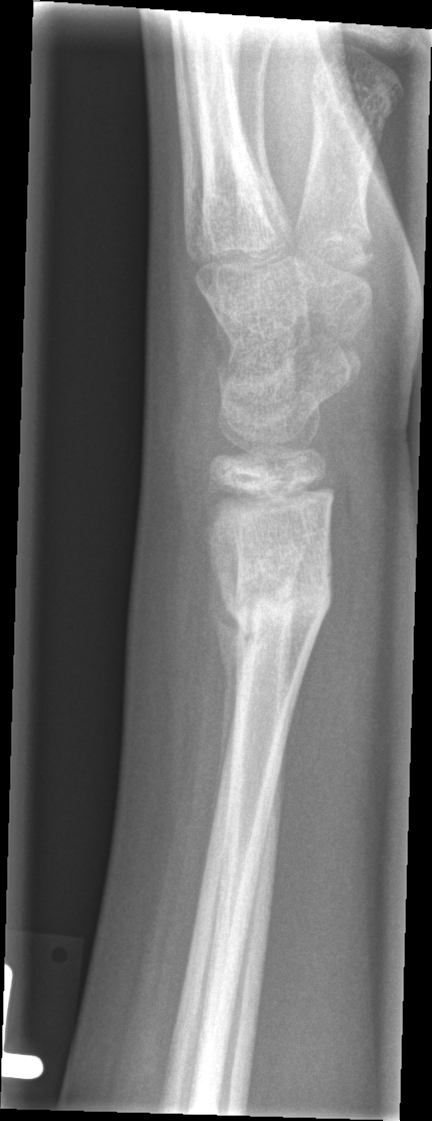

Lateral; left wrist pediatric wrist radiograph —
FINDINGS — Fracture classified AO/OTA 23-M/3.1. Decreased bone density (osteopenia). One Fx at 207 564 339 658. Periosteal new bone — 212 552 241 804.